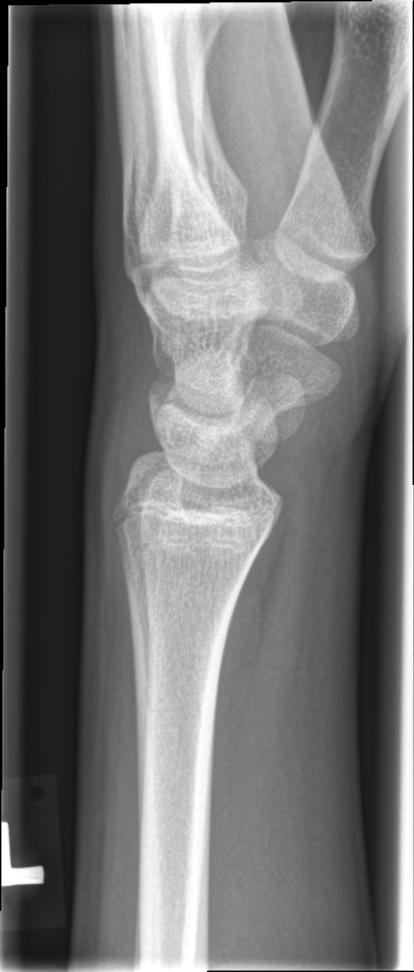 Lateral | left wrist X-ray | presentation radiograph | 59.6 mm image width
Bone fracture = none labeled